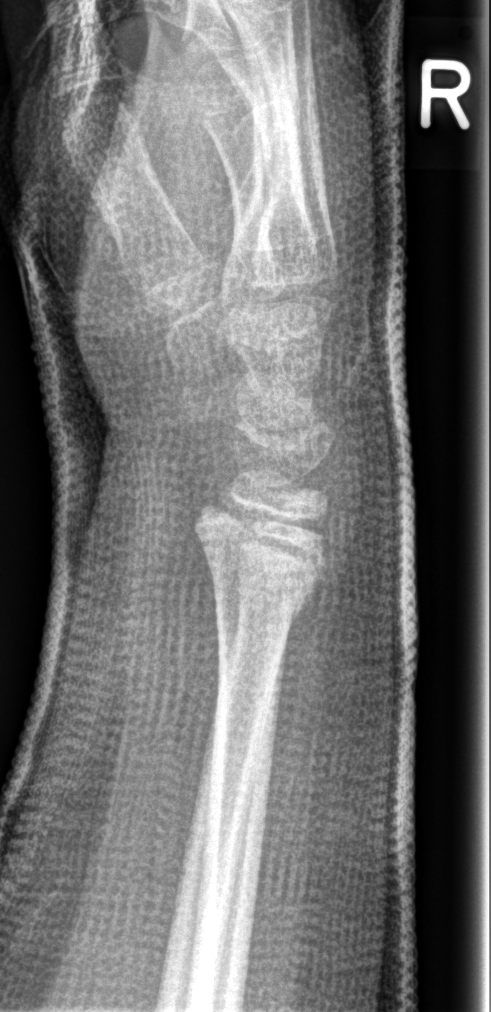
Lateral · right wrist pediatric wrist radiograph · 8.3y F —
Fracture — <190,498>-<342,622>.